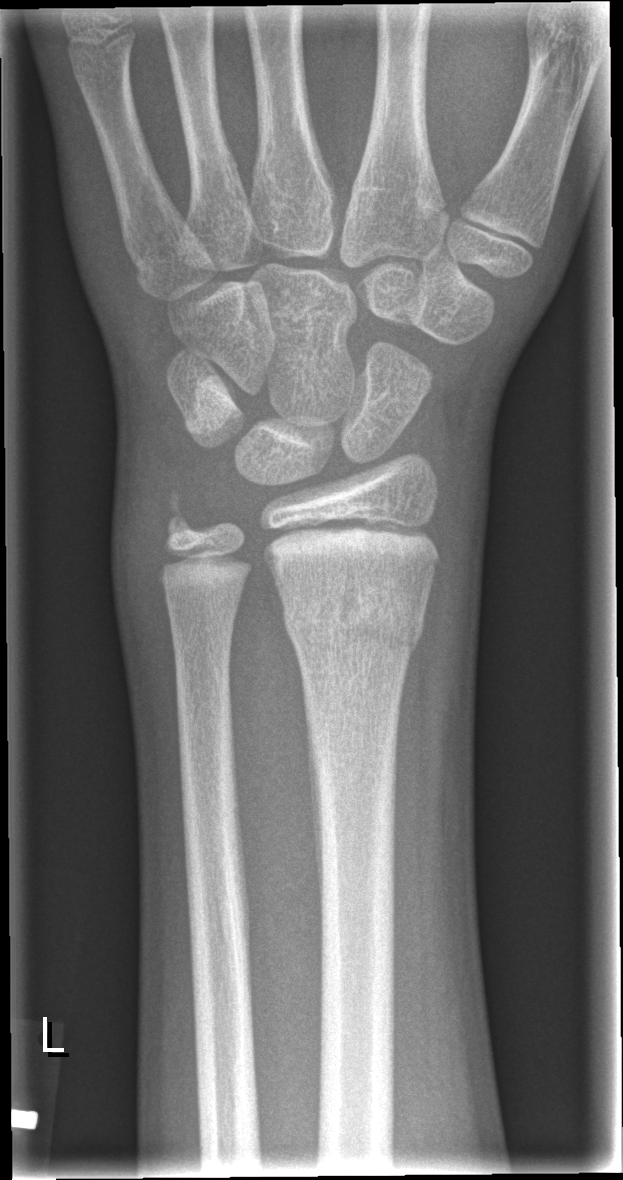
PA/AP · left wrist plain film · age 11.4 y, male · initial study —
AO code: 23r-M/2.1; 23u-E/7
Bone fracture: <278,584>-<428,655>; <152,488>-<210,547>
Soft-tissue finding: <104,437>-<179,689>